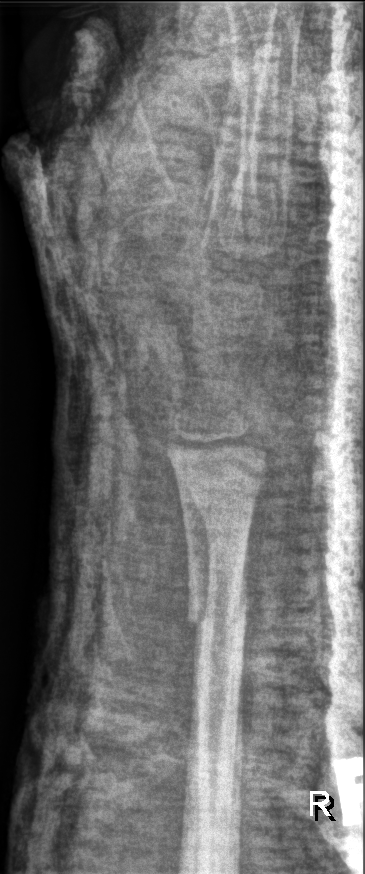
Lat projection, Rt wrist X-ray, subsequent exam, imaged through cast, 365x874
Findings: Fx identified at [173, 572, 260, 652]. AO/OTA classification: 23r-M/3.1; 23u-M/2.1.